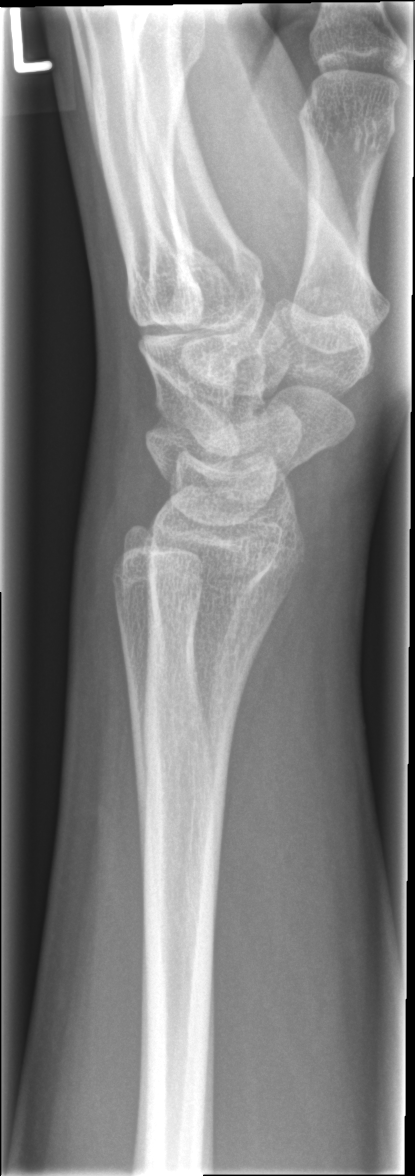

Lt wrist radiograph | lat projection | pediatric patient (female, age 14.8)
Fracture: none labeled.